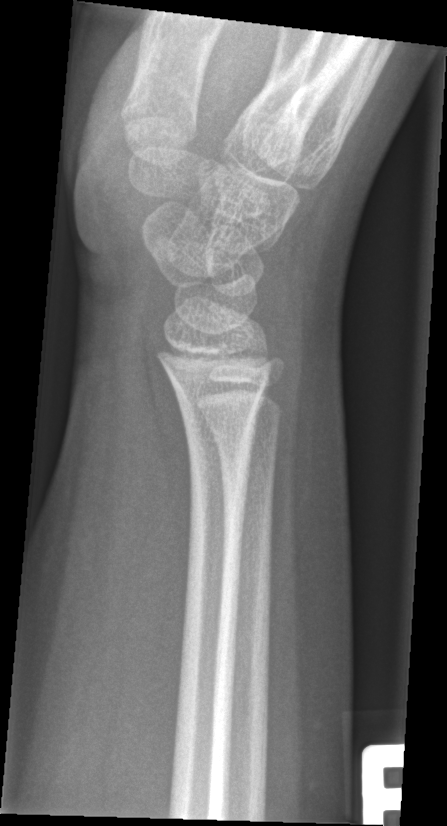
Rt pediatric wrist radiograph | lateral.
fracture = none labeled